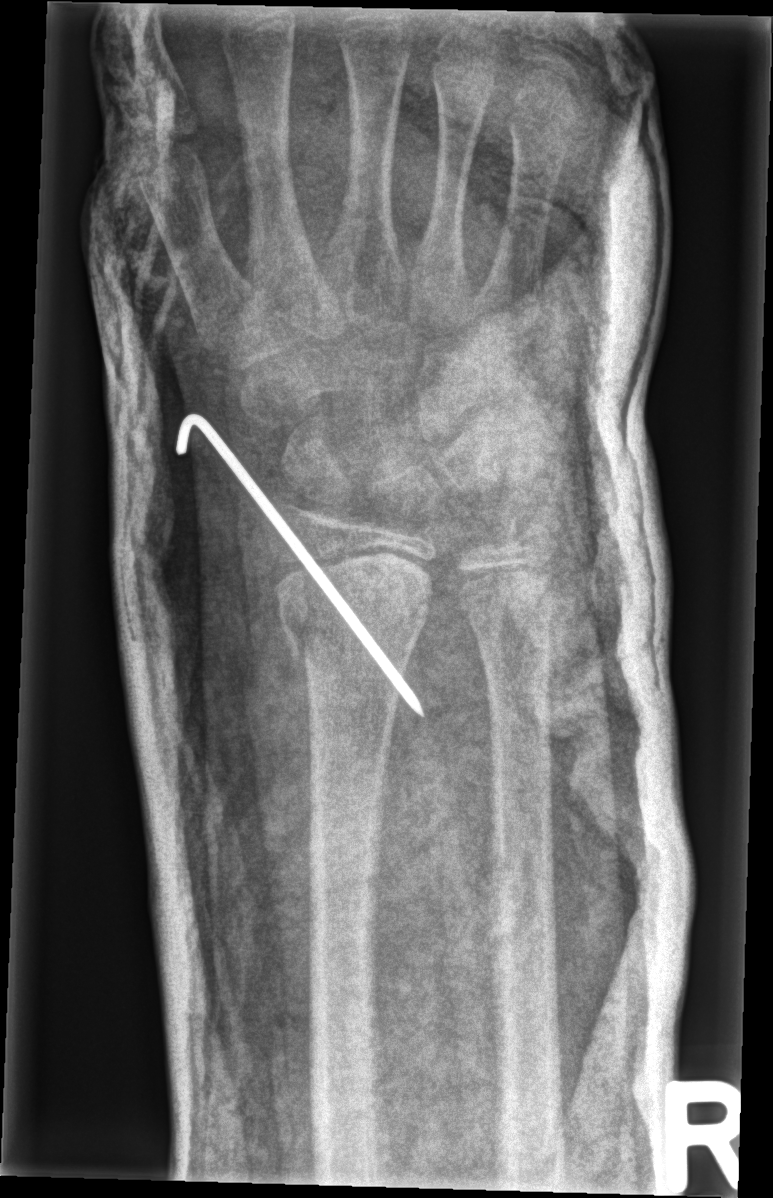 PA/AP view · right wrist pediatric wrist radiograph · age 10.4 y, female · image width 111.3 mm.
Fracture: 269,553,434,667. Hardware: 174,409,428,722.